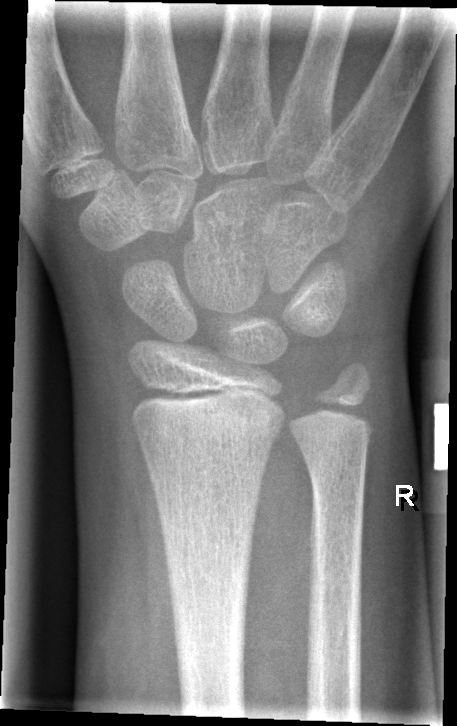 Rt wrist plain film, PA/AP projection, presentation radiograph.
- AO code 23r-M/2.1.
- Fracture present, but no bounding box because it is not clearly seen in this view.